PA view · left wrist plain film · boy, 13.4 yo · in cast · detector: Siemens · image width 90.4 mm 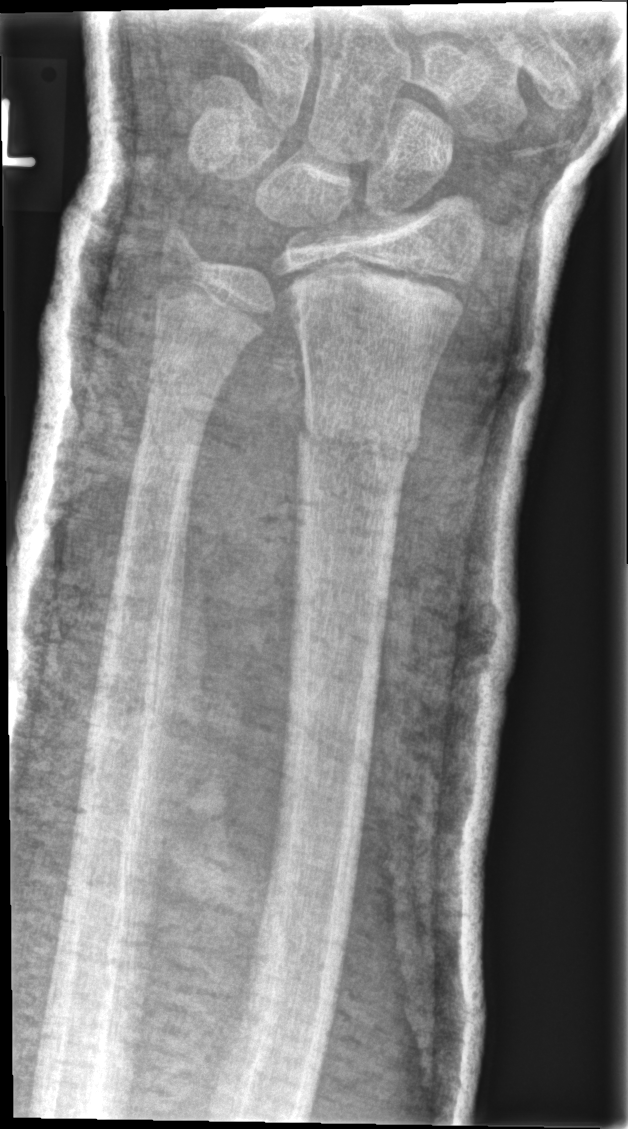
• AO/OTA classification: 23-M/3.1.
• One bone fracture at <291,413>-<424,473>.